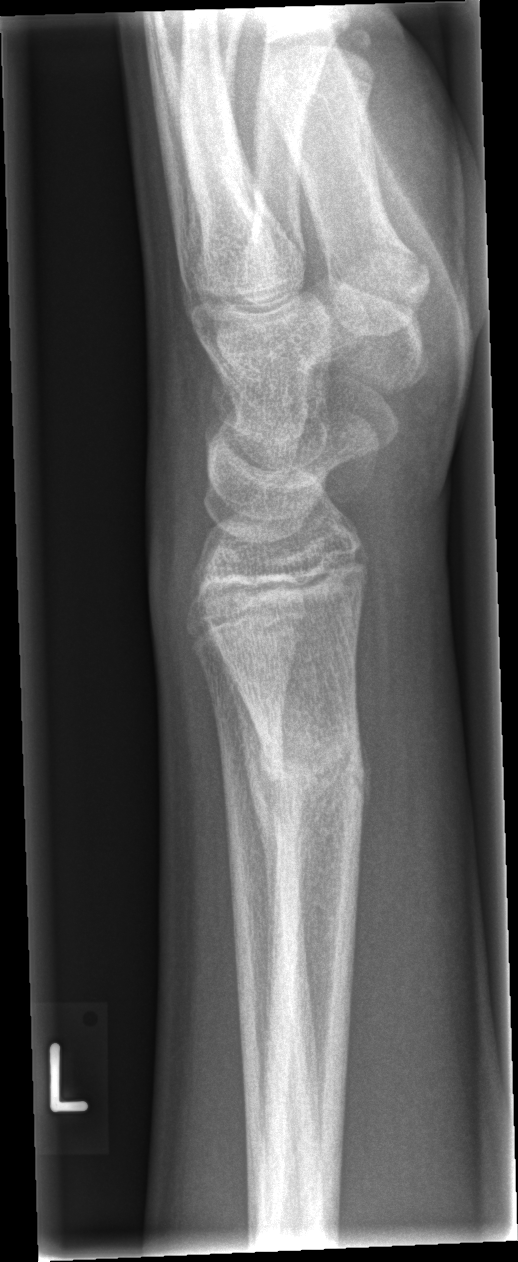 Lateral | left wrist XR | 13.9y M.
Findings: (bounding boxes in image-pixel xyxy) Decreased bone density (osteopenia). Periosteal thickening identified at [216, 641, 278, 958], [359, 727, 372, 843]. Fracture — [250, 723, 367, 821]. AO/OTA classification: 23r-M/3.1; 23u-E/7.